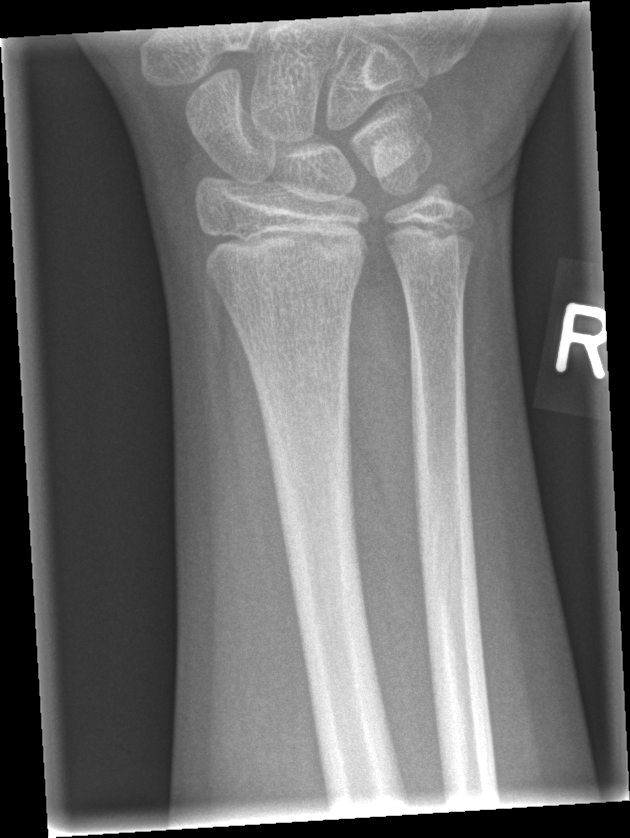
Posteroanterior projection, right wrist X-ray, 10.7y F, findings marked uncertain by the reading radiologist:
fracture: none labeled